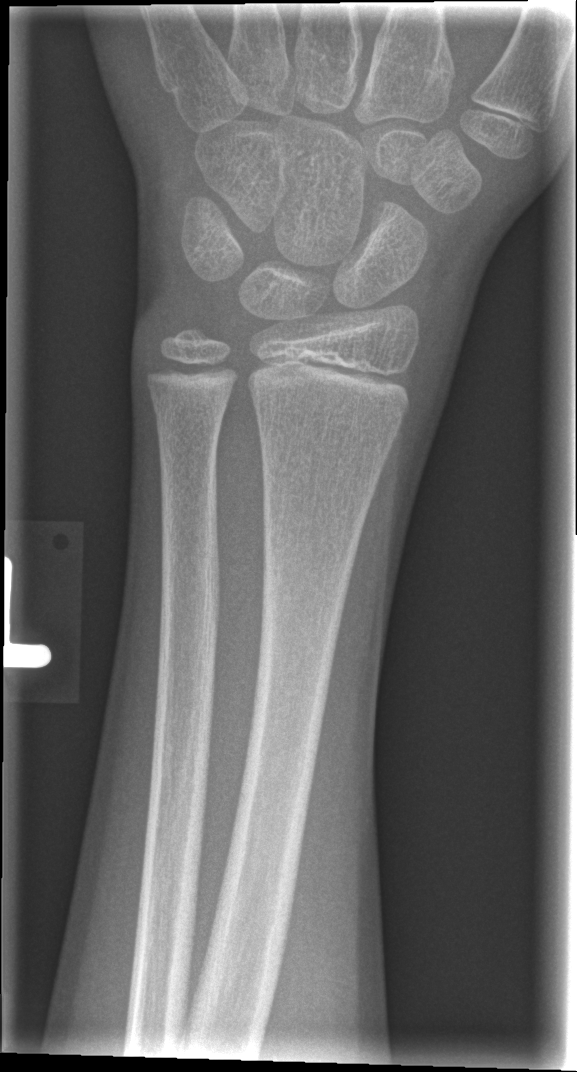

Posteroanterior; Lt plain radiograph of the wrist:
fracture: none labeled